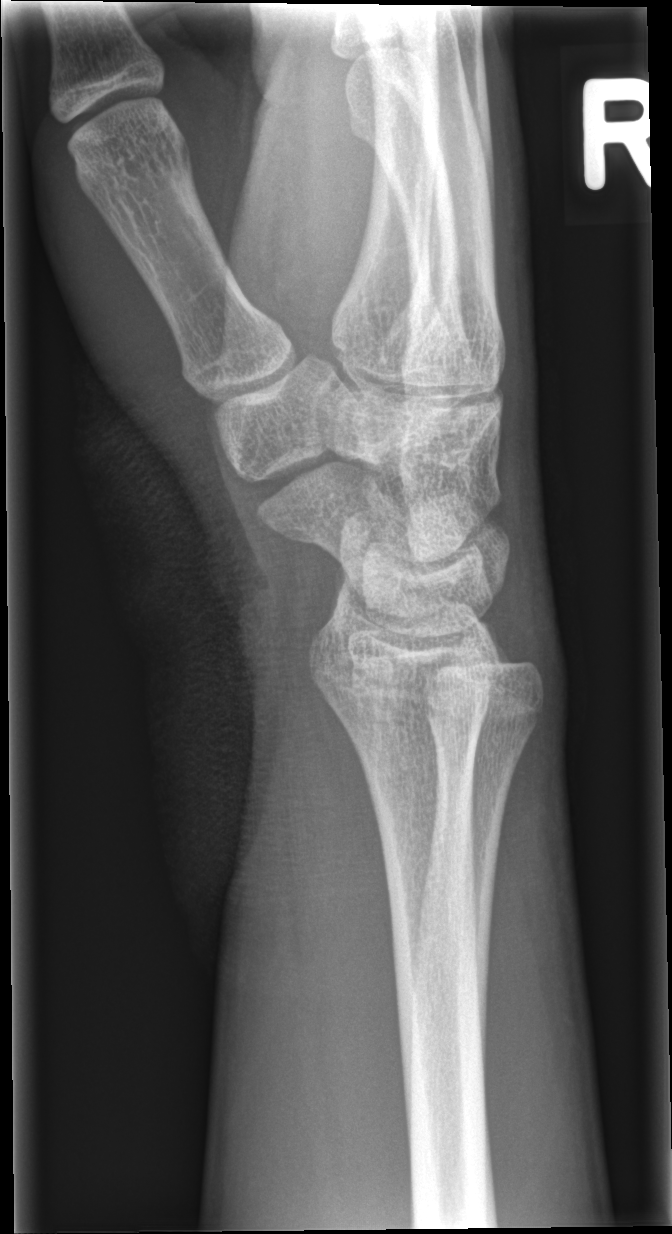

Rt wrist X-ray · lateral projection · image width 96.8 mm.
FINDINGS — No Fx annotated.